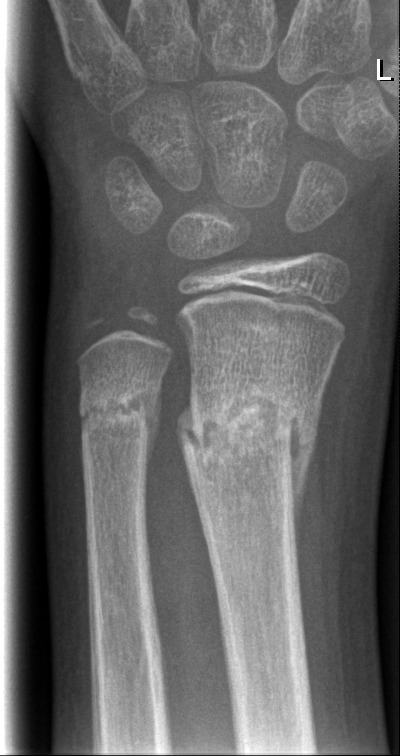

Frontal projection, L pediatric wrist radiograph, 10.4-year-old male, detector: Siemens, 400x756.
(pixel coordinates, top-left origin, xyxy)
Osteopenia = present
Periosteal reaction = (287, 412, 317, 572) (145, 379, 165, 478)
AO code = 23-M/3.1
Fracture = (178, 392, 319, 457); (79, 386, 161, 441)